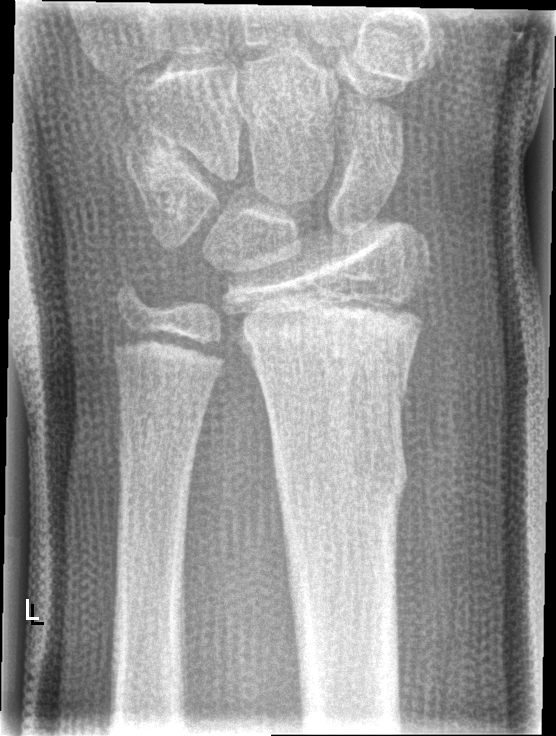
Posteroanterior view · left wrist X-ray · in cast · detector: Siemens:
Fx = 1 @ (268, 403, 412, 516)